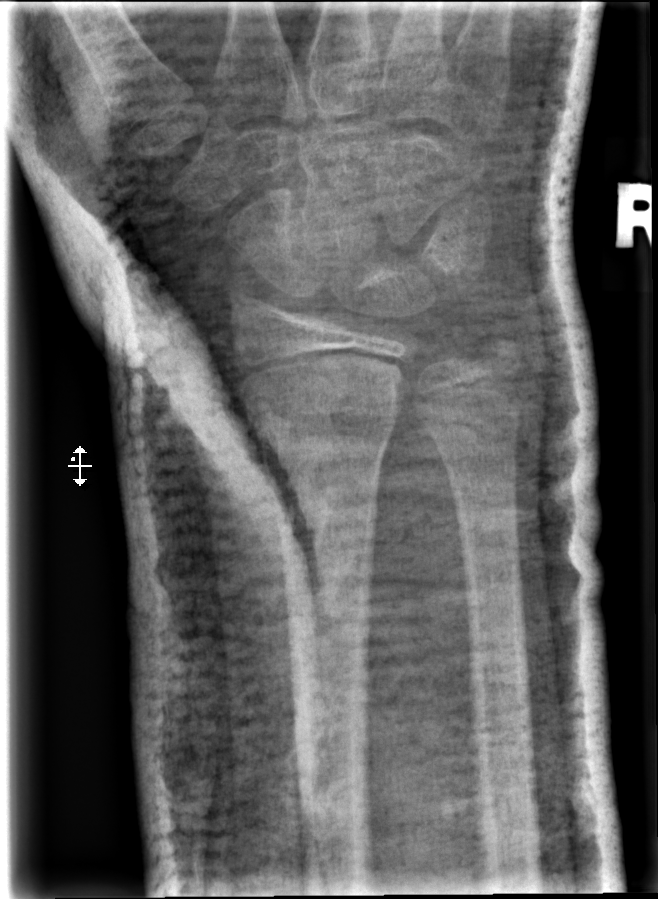
R wrist X-ray · posteroanterior projection.
  ao: 23r-E/2.1; 23u-E/7
  fracture: 228 343 408 458